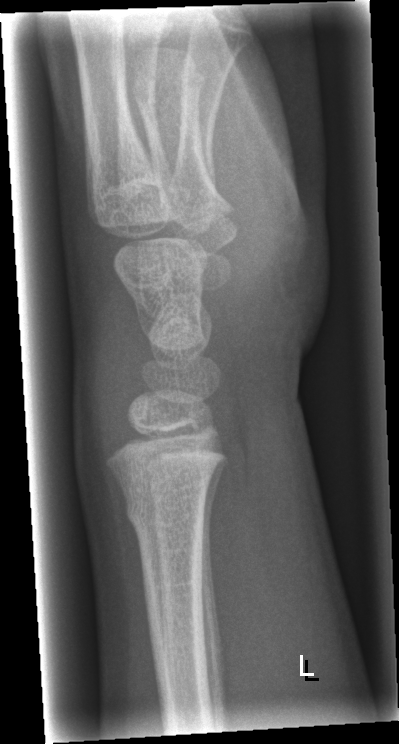
Lateral view; Lt wrist plain film; 8.2-year-old girl:
{
  "_coords": "pixel coordinates, top-left origin, xyxy",
  "ao": "23r-M/2.1",
  "fracture": "(117, 484, 210, 546)"
}